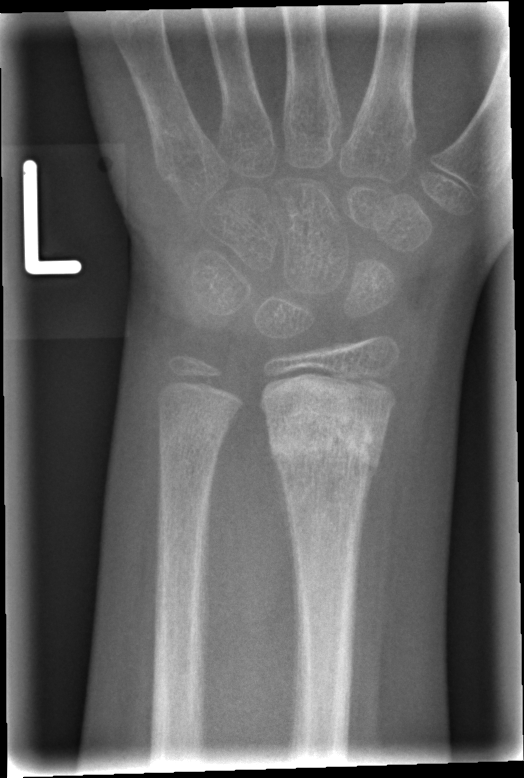

PA view · L wrist XR:
Boxes as x1,y1,x2,y2 (top-left / bottom-right, pixel units). Periosteal thickening — [270, 447, 299, 651]. Two bone fractures at [264, 403, 390, 481], [156, 410, 233, 458]. Reduced bone mineral density.